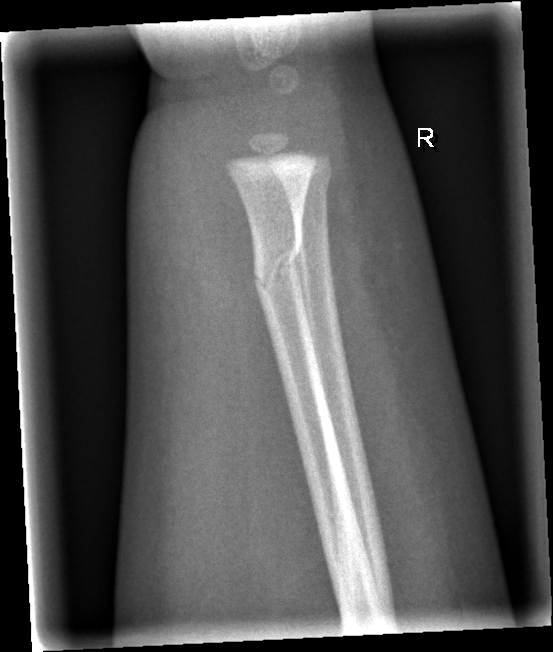

Right wrist plain radiograph of the wrist, lat projection, index exam, Siemens
Bone fractures — bbox(248, 229, 305, 293), bbox(275, 161, 335, 195). AO code 23r-M/3.1; 23u-M/2.1.